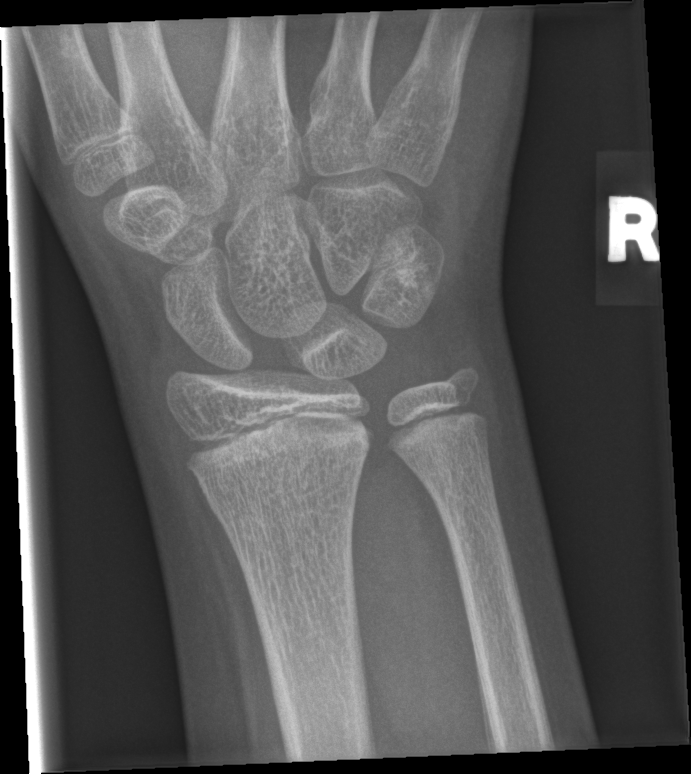
Right wrist pediatric wrist radiograph | posteroanterior | 11y M | 99.5 mm image width | 691x774
• Pixel coordinates, top-left origin, xyxy.
• AO/OTA classification: 23r-M/2.1.
• One bone fracture at (left=196, top=443, right=371, bottom=521).